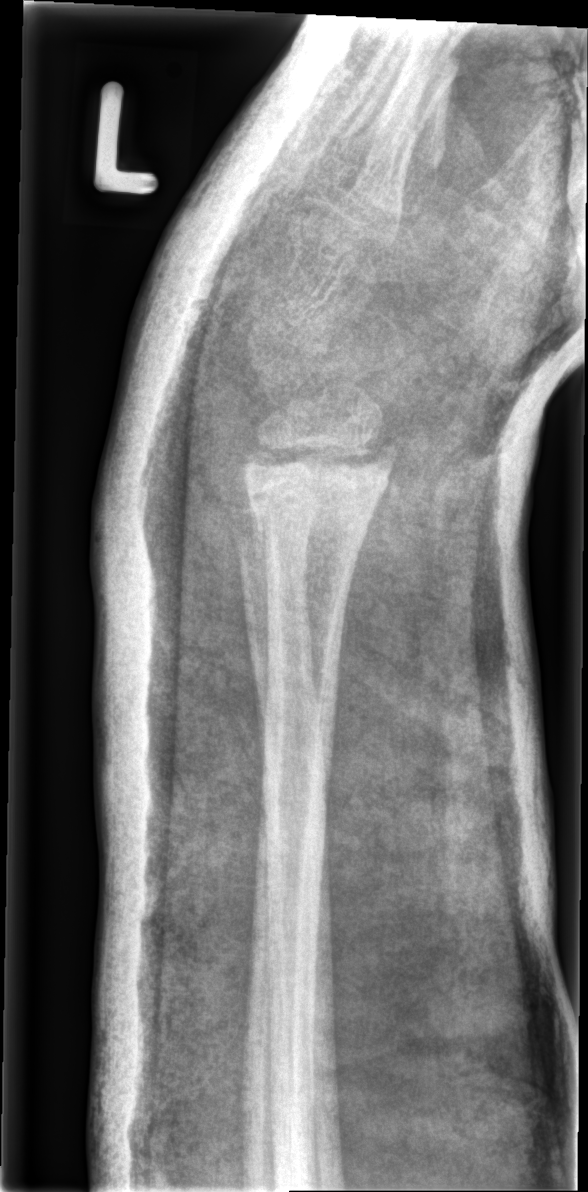
Lat view · left wrist XR.
One Fx at bbox(237, 430, 403, 541). AO code 23r-E/2.1; 23u-M/2.1.